AP · Rt wrist plain film · age 11.8 y, male · Siemens. 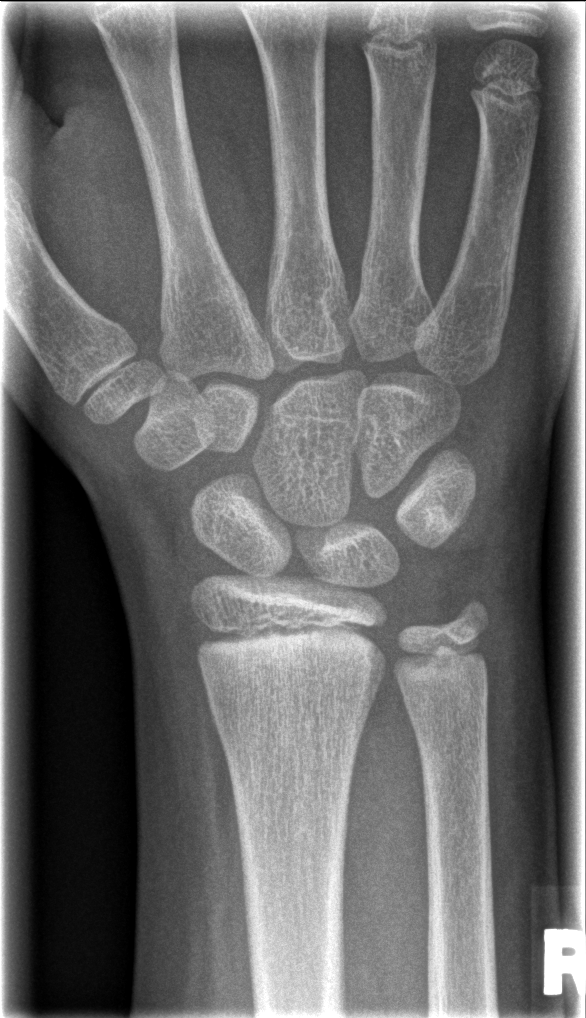
Q: Any fracture seen?
A: No Fx annotated